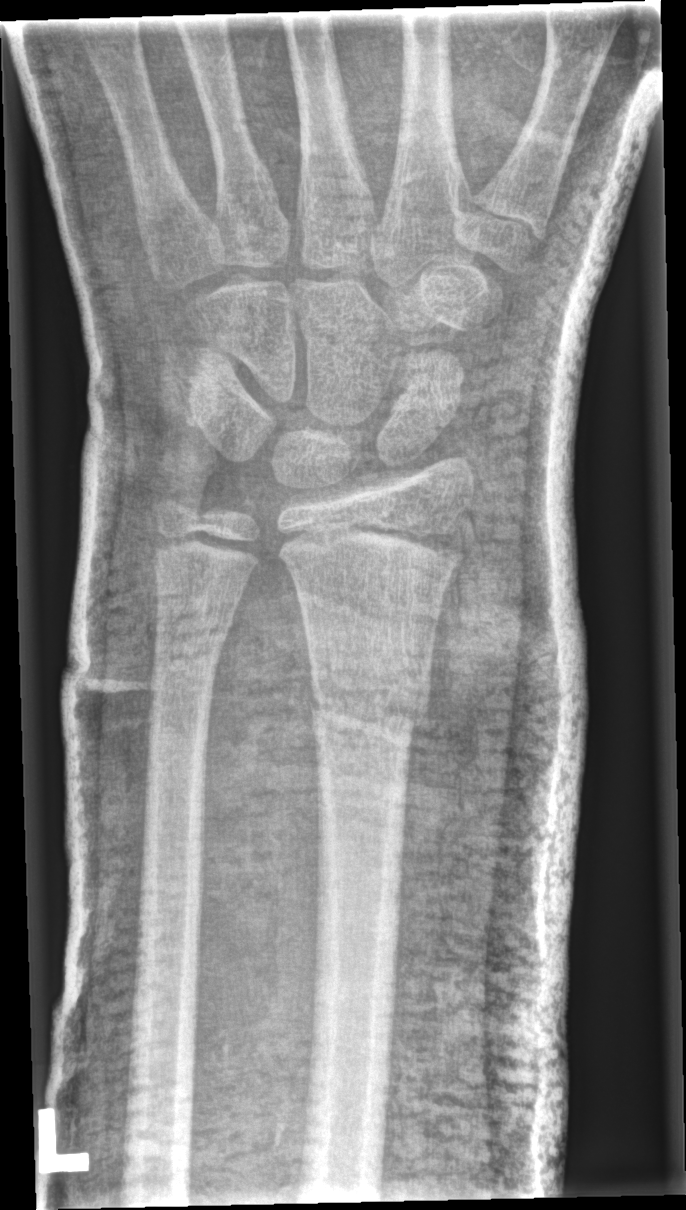
AP view · Lt wrist XR · cast present · 686 x 1210 px —
FINDINGS: One bone fracture at 304,671,432,748.